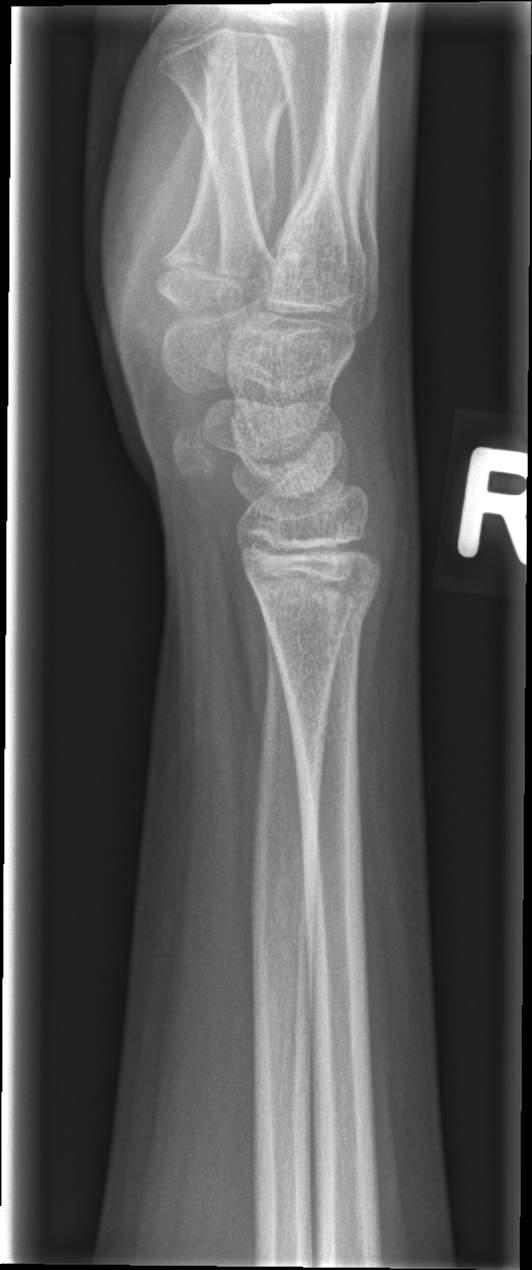 R wrist radiograph | lateral projection | index exam | image width 76.6 mm —
FINDINGS — Fx — (left=247, top=575, right=384, bottom=645).